Posteroanterior projection · right wrist plain film · Siemens —
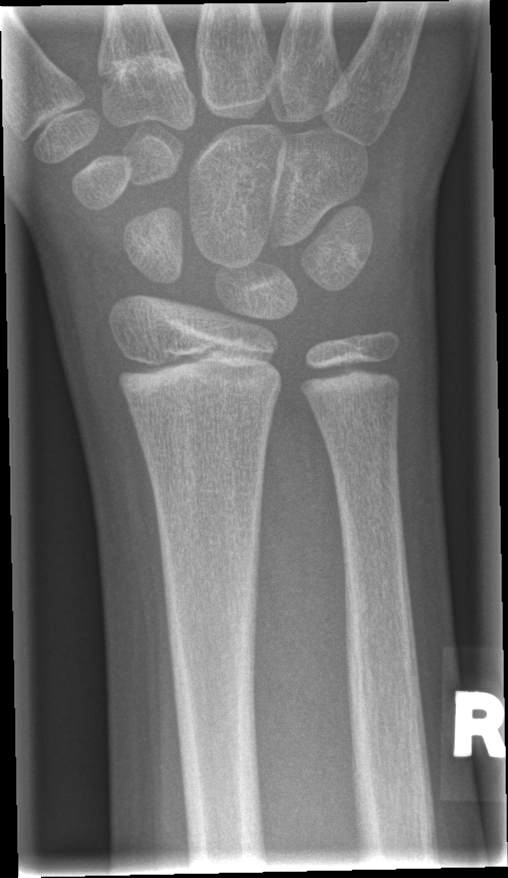

* No Fx annotated.